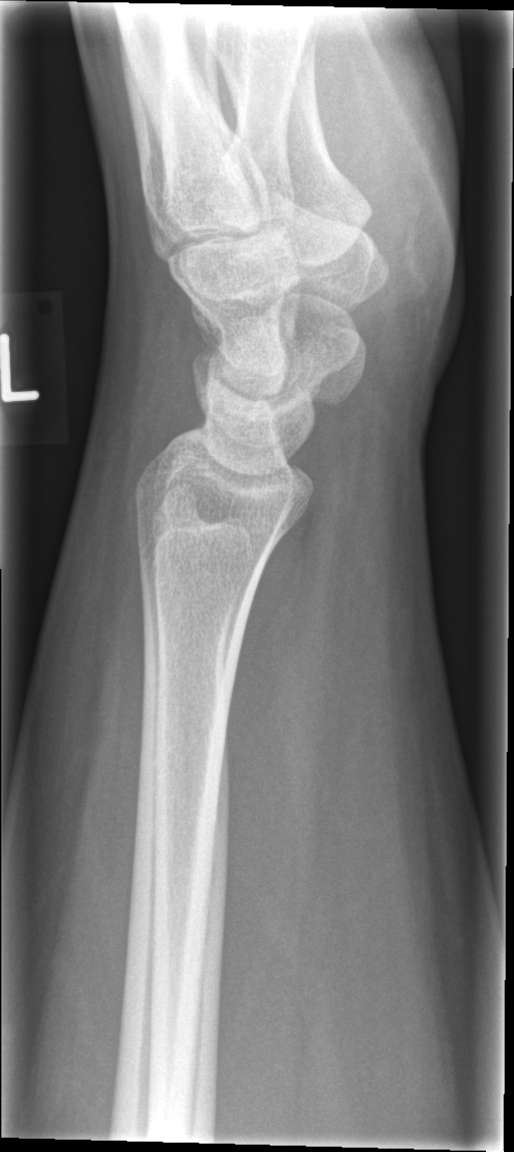

Left wrist XR · lat projection · detector: Siemens —
Findings: No fracture labeled.